Right plain radiograph of the wrist, posteroanterior, image 80.9 mm wide, 562 by 1098 pixels:
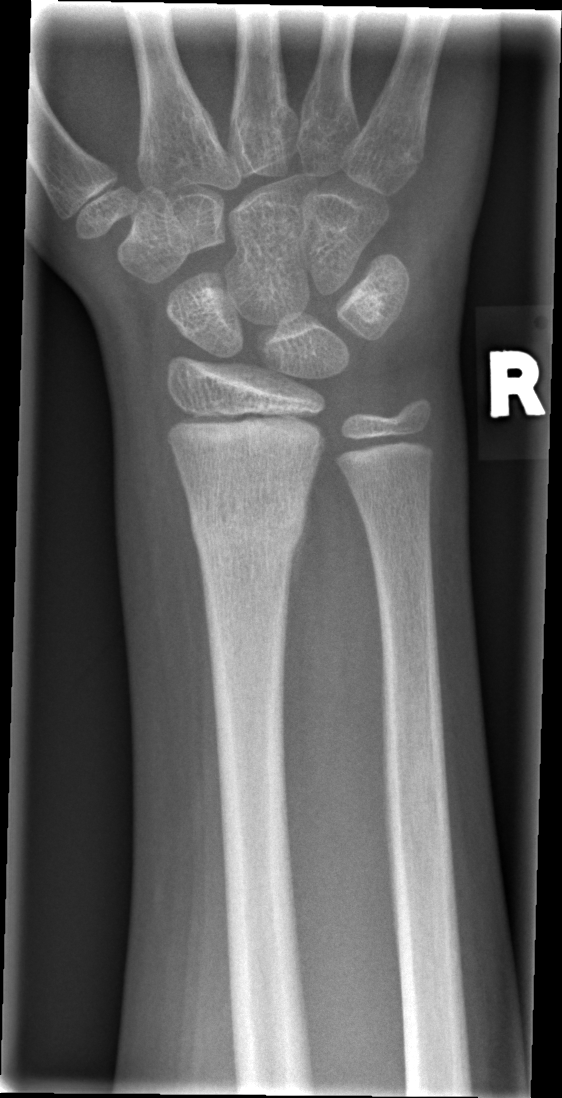

Coordinates are [x1, y1, x2, y2] in image pixels. Bone fracture identified at <183,474>-<312,567>. AO code 23r-M/2.1. Periosteal new bone identified at <287,478>-<313,607>.